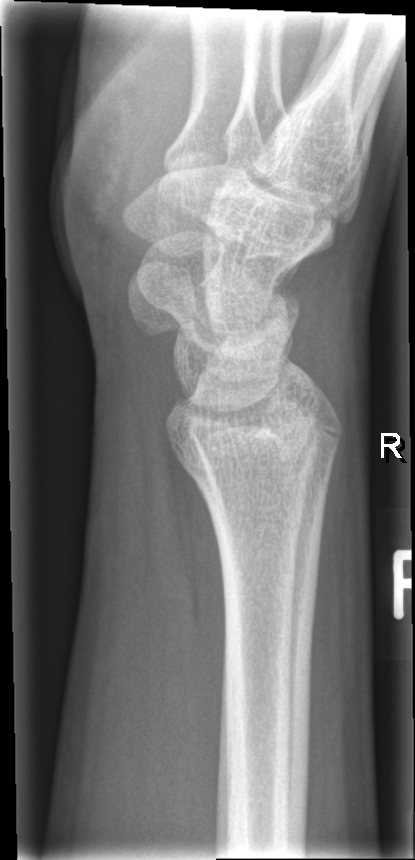
Right wrist radiograph, lat view, presentation radiograph, detector: Siemens.
FINDINGS: No fracture annotation.